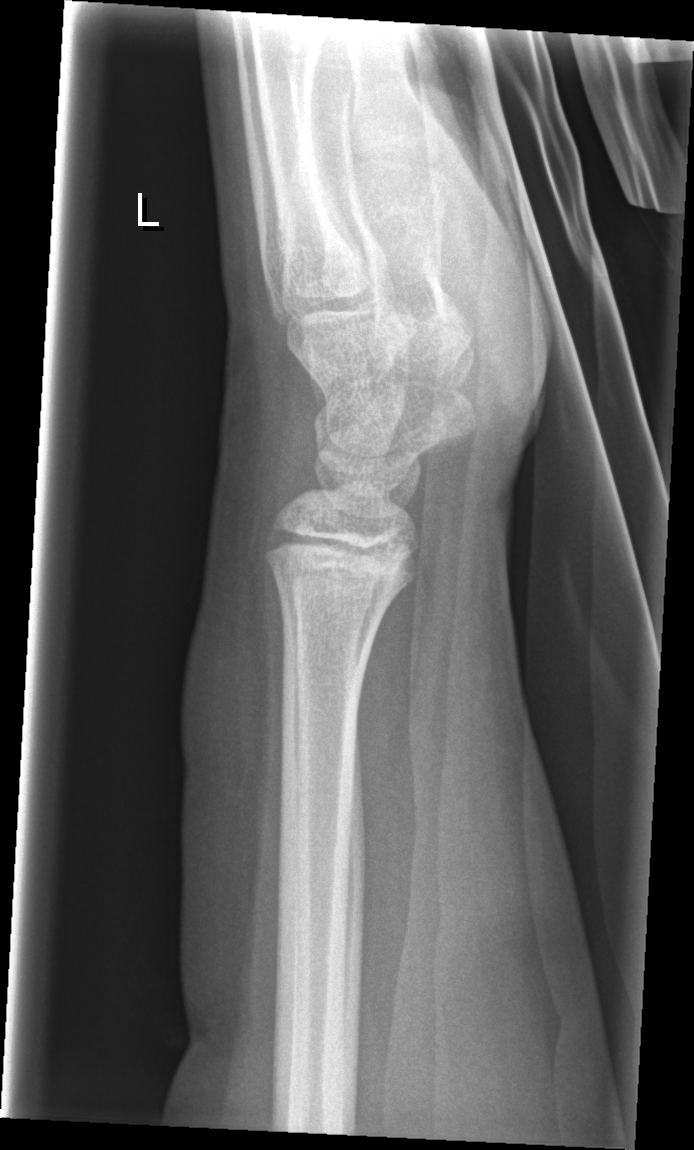

Lt wrist plain film; lateral view; 11.7y M
- No fracture annotation.